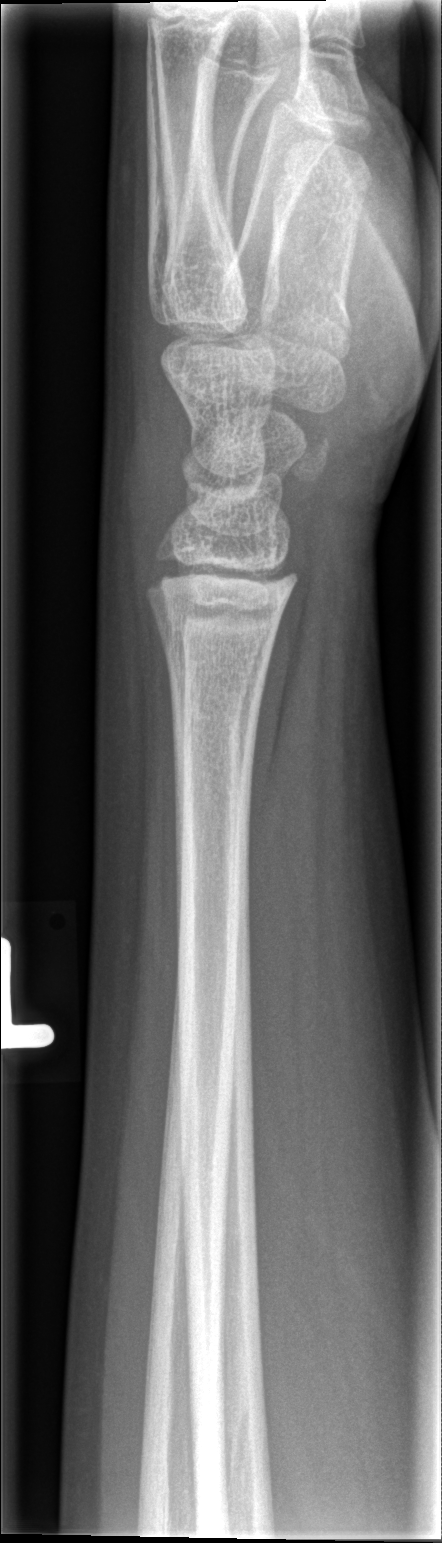 Left wrist pediatric wrist radiograph · lateral view.
  fracture: none labeled